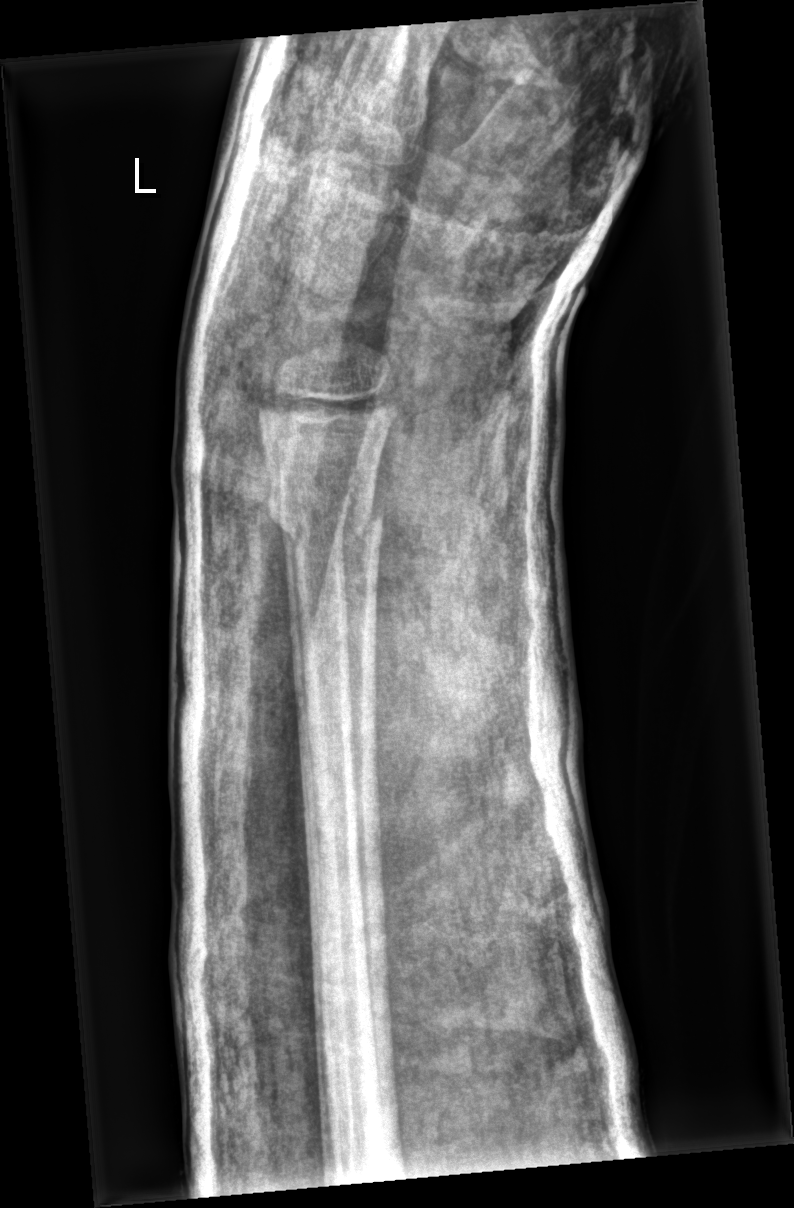

Lat projection · left wrist radiograph · follow-up study · in cast.
Fx identified at (left=260, top=481, right=387, bottom=562).